R wrist X-ray, frontal projection, 10.7-year-old female, presentation radiograph, diagnosis uncertain, image size 589x1204
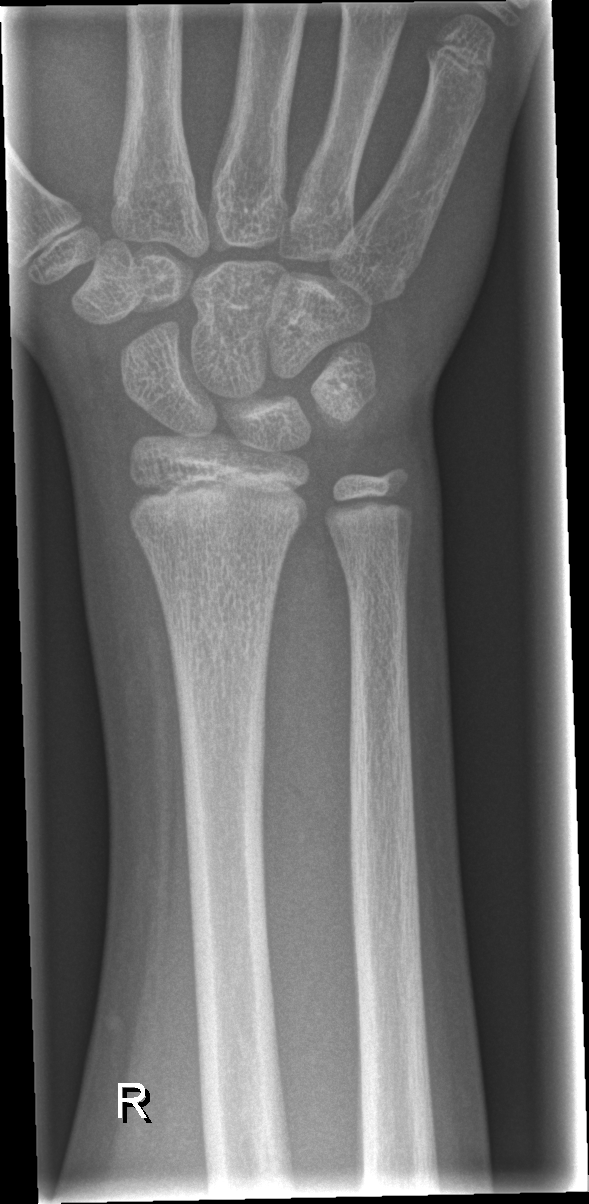
FINDINGS — No fracture labeled. Soft-tissue swelling — (73, 417, 179, 756).